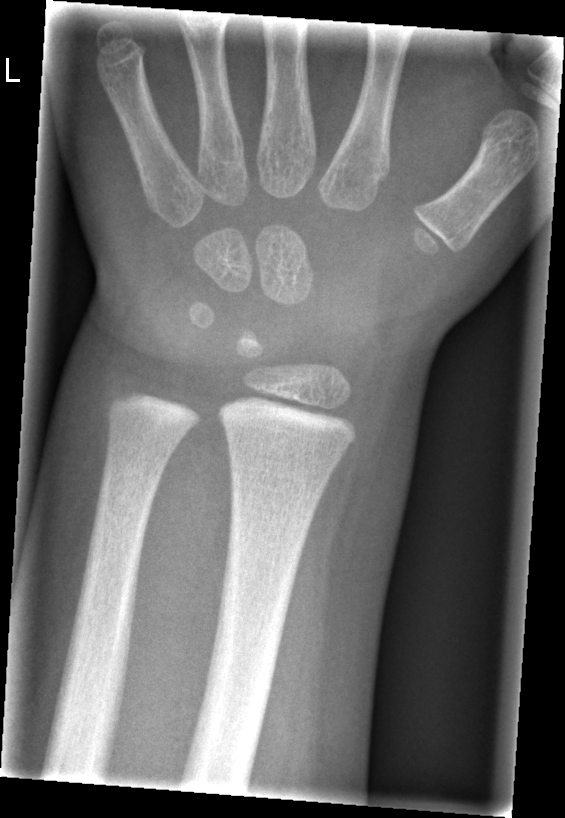 L wrist plain film; frontal projection —
No fracture annotation.